R wrist XR, frontal, presentation radiograph, findings marked uncertain by the reading radiologist, detector: Siemens, image width 73.4 mm:
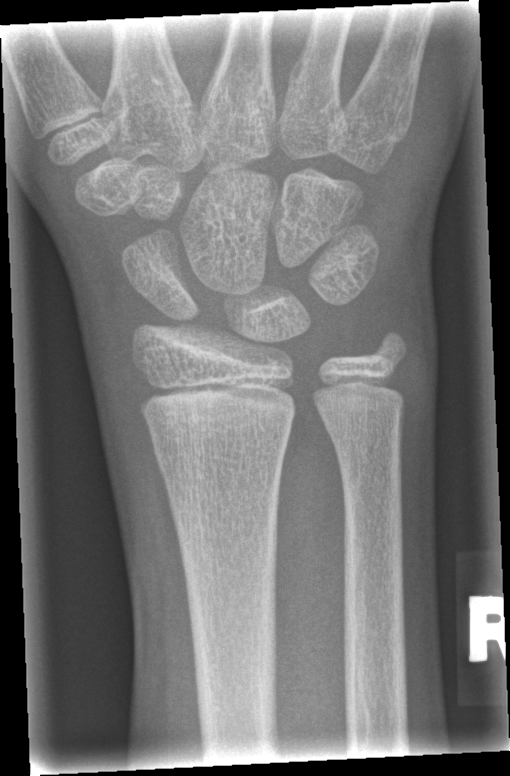 bone fracture: none labeled